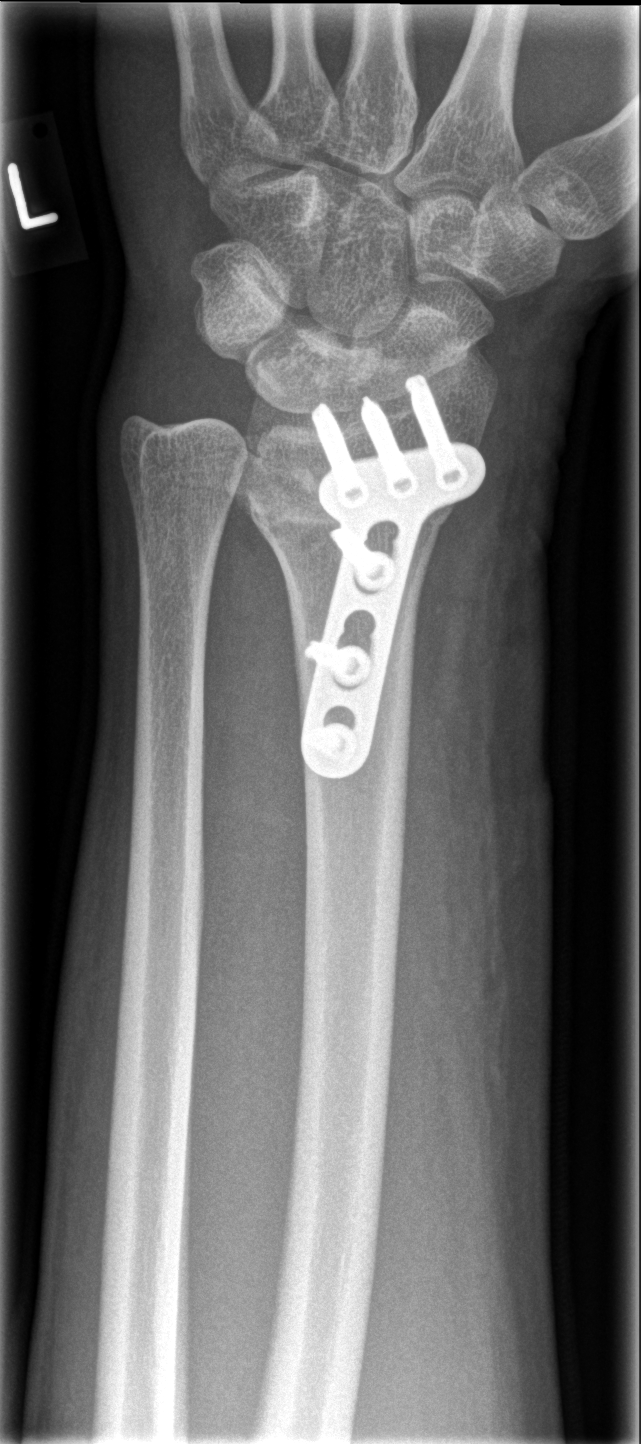

Lt wrist radiograph · frontal projection · pediatric patient (male, age 18.4) · subsequent exam · 92.3 mm image width —
Fracture: none labeled.
Soft tissue abnormality: <372,395>-<549,1224>.
Hardware — <297,371>-<488,781>.